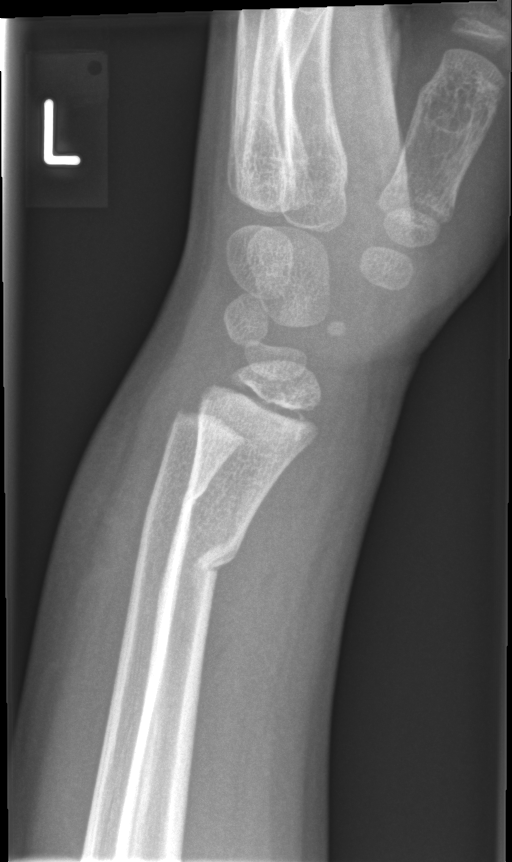

Lat; L wrist radiograph —
Fx: 163 519 248 588 | 143 472 211 522. AO code 23-M/2.1.